Posteroanterior projection · left wrist X-ray · subsequent exam: 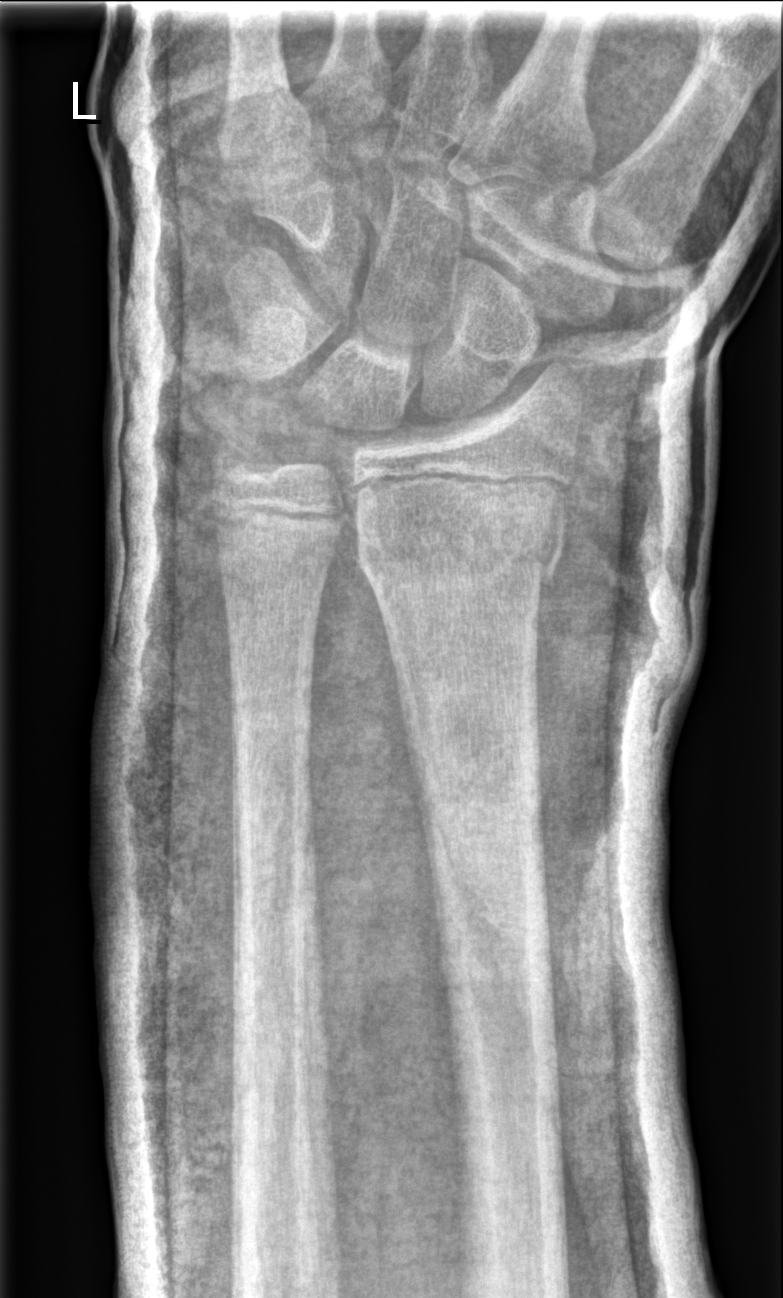

Bounding boxes in image-pixel xyxy.
Fracture — <356,512>-<571,602>.
AO code 23r-M/3.1; 23u-E/7.